Lat projection; left wrist pediatric wrist radiograph; age 13 y, girl; initial study; image size 503x996: 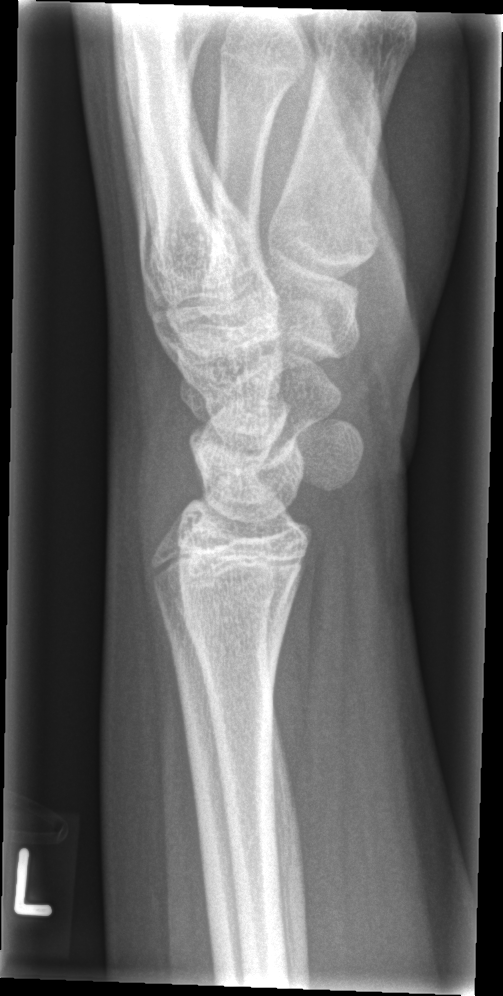 - Fx: none.